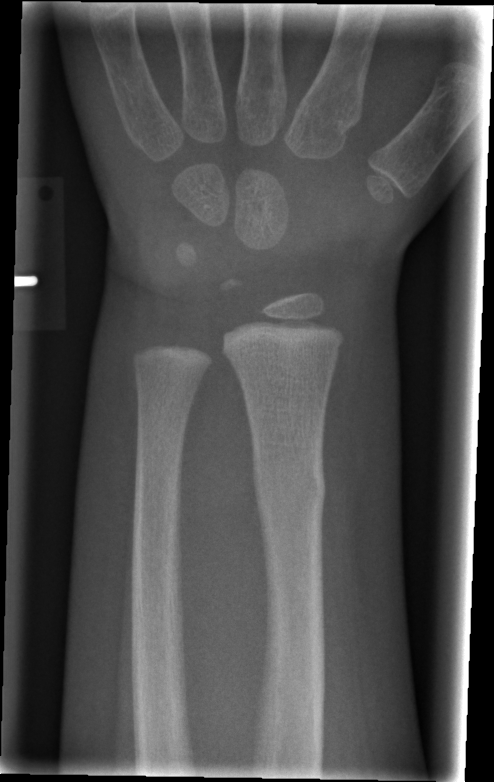

AP view | left wrist XR | pediatric patient (girl, age 4) —
(pixel coordinates, top-left origin, xyxy)
Q: AO code?
A: Fracture classified AO/OTA 23-M/2.1
Q: Is there a fracture?
A: Fracture identified at (left=250, top=451, right=328, bottom=525)